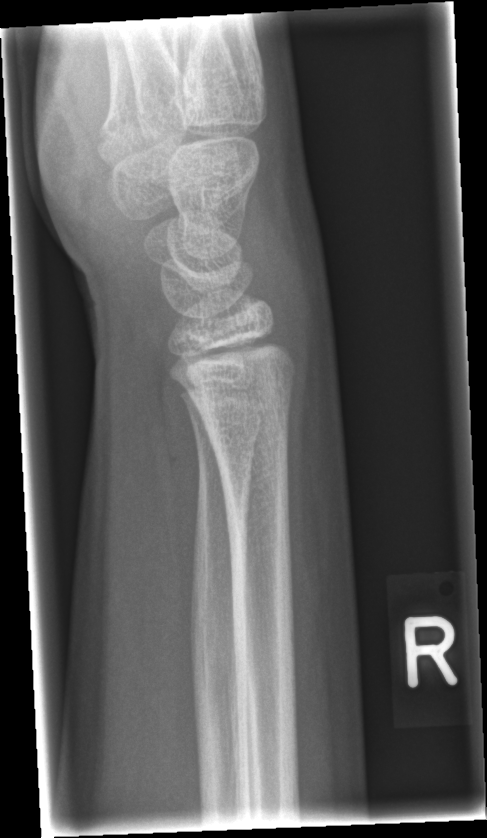 Right wrist XR · lat view · image 70.1 mm wide
Findings: No Fx annotated.